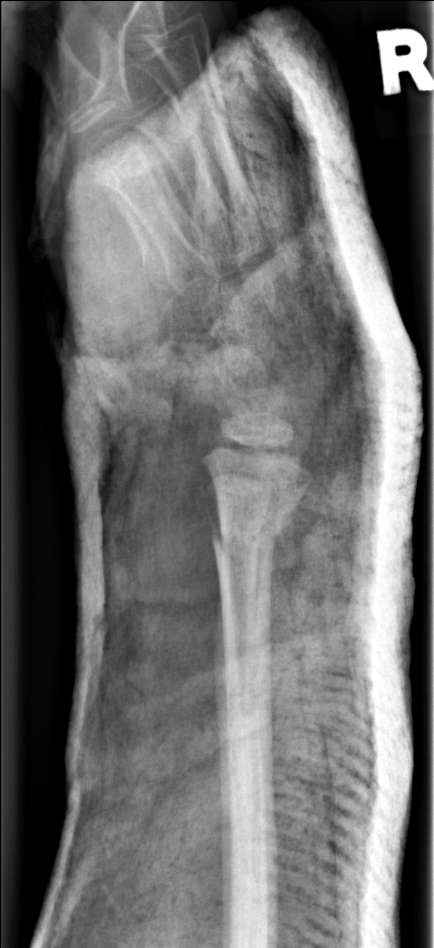

Lateral view · right wrist pediatric wrist radiograph · 5.8y F:
Fx = [x1=204, y1=504, x2=278, y2=573]